Left pediatric wrist radiograph; lateral view; age 10.2 y, male; 603 by 1226 pixels:
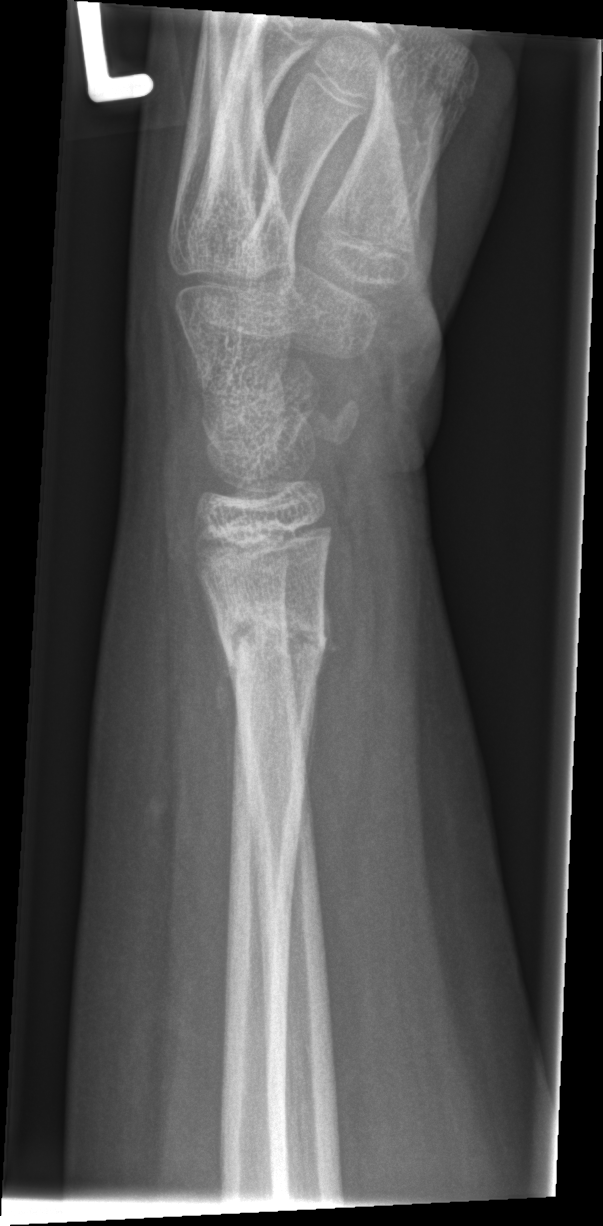
(boxes as x1,y1,x2,y2 (top-left / bottom-right, pixel units))
Bone fracture = bbox(211, 590, 335, 675)
Periosteal reaction = 2 @ bbox(198, 573, 238, 909); bbox(302, 581, 338, 805)
Osteopenia = present